Lt plain radiograph of the wrist · posteroanterior projection · 7.9y M 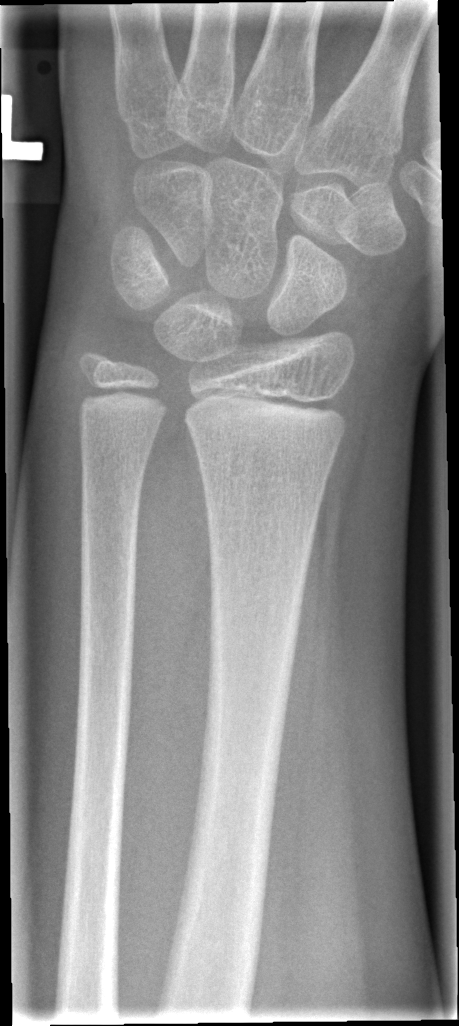
Q: Locate any fractures.
A: No fracture bounding box